Lat view, right wrist XR, age 4 y, female, 77.2 mm image width —
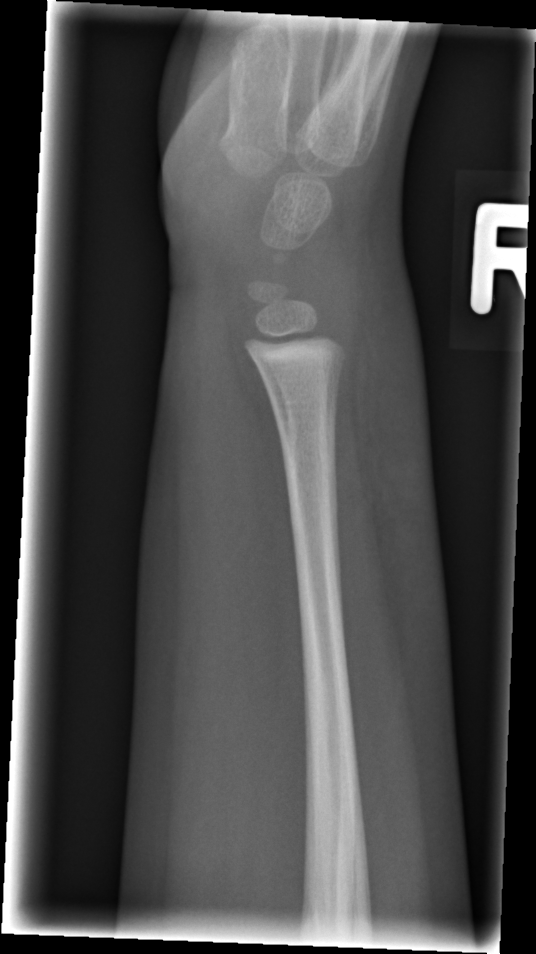   fracture: none labeled